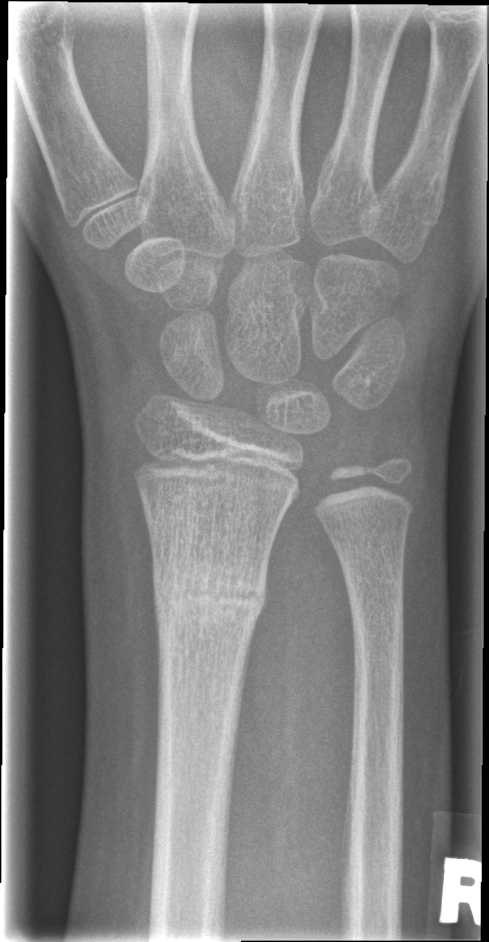

Rt wrist X-ray, PA/AP view, age 10 y, male, subsequent exam —
* Decreased bone density (osteopenia).
* One Fx at bbox(150, 556, 268, 633).